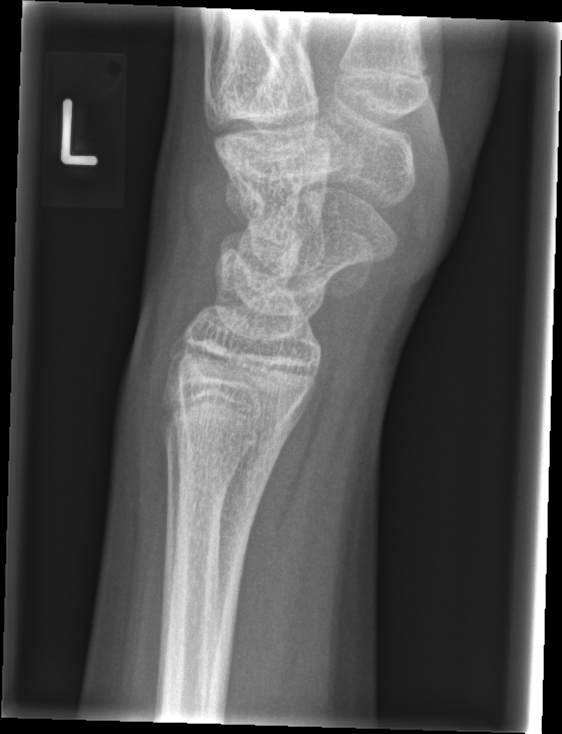
Lateral projection; Lt wrist XR; image 80.9 mm wide —
Q: Fracture present?
A: No fracture bounding box